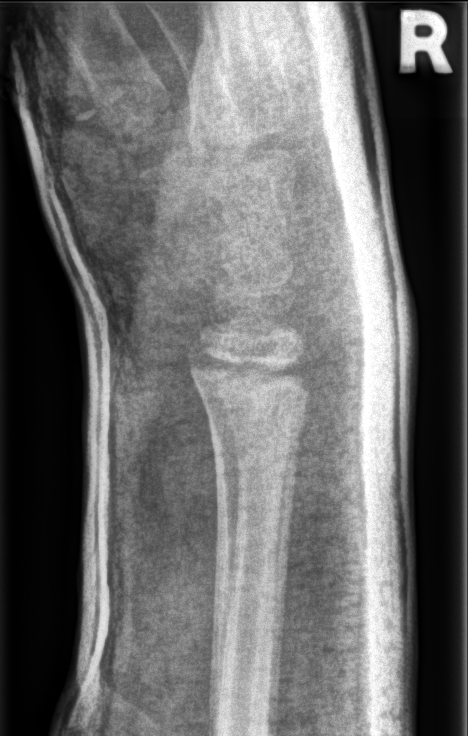 Lateral view, R wrist plain film, 9y F, imaged through cast, 468 by 736 pixels:
Q: Locate any fractures.
A: Fx: 189 357 314 443